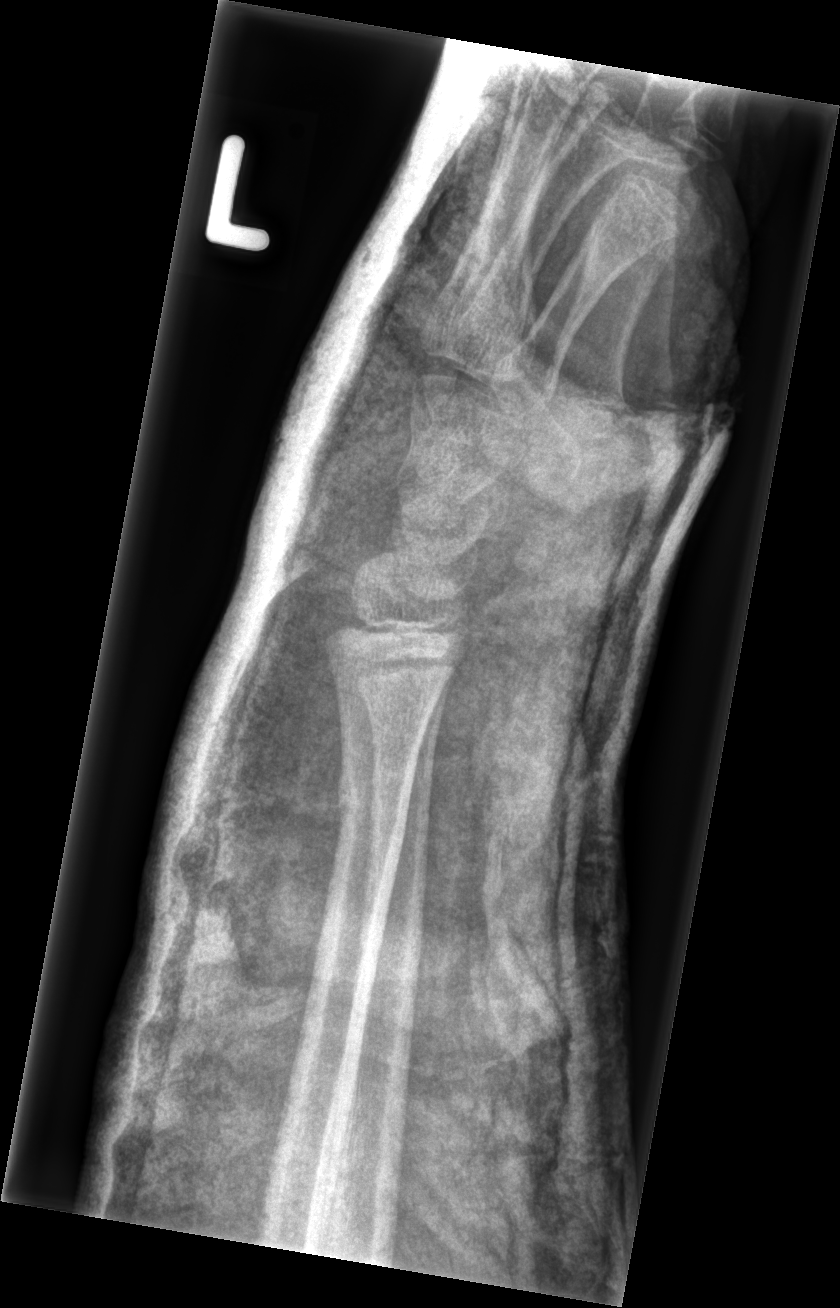
Lateral projection; left wrist XR; 9.8y M; follow-up study; imaged through cast
FINDINGS — One fracture at <329,762>-<415,864>. Fracture classified AO/OTA 23-M/2.1.